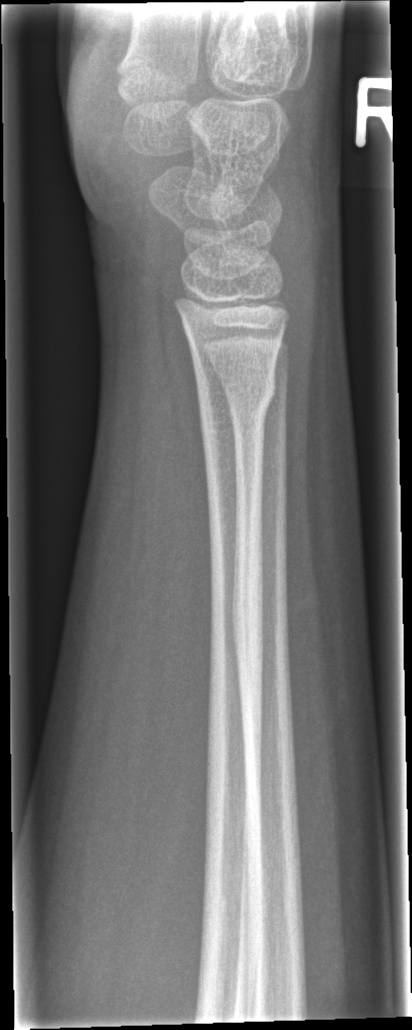
Right wrist pediatric wrist radiograph; lateral view; index exam; 59.3 mm image width —
* Fracture classified AO/OTA 23r-M/2.1.
* Bone fracture identified at bbox(193, 363, 280, 424).